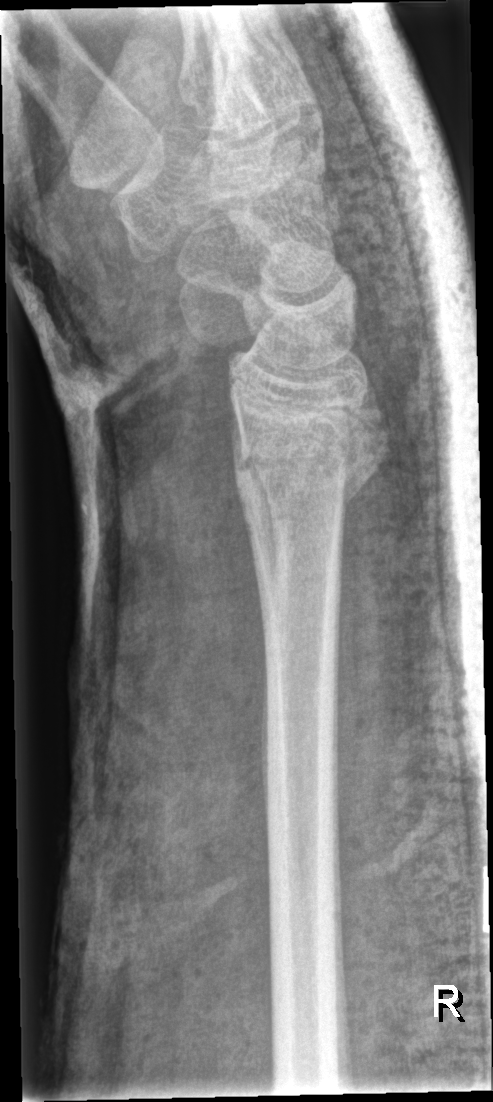 Lateral view, right wrist X-ray, 15y F, in cast
Findings: (bounding boxes in image-pixel xyxy) One Fx at (left=226, top=404, right=387, bottom=503).